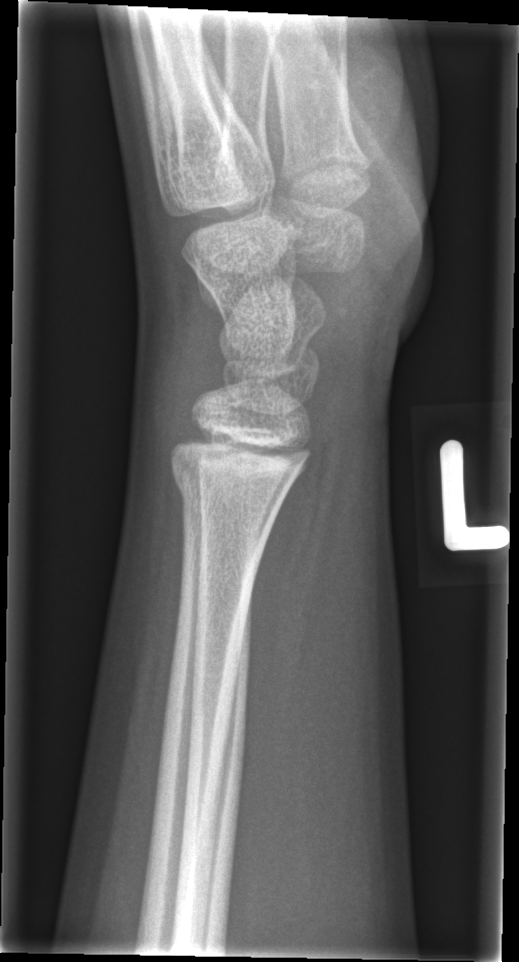
L wrist XR | lat view | age 9.5 y, male | 519x962
Bounding boxes in image-pixel xyxy. Fracture — [x1=167, y1=458, x2=290, y2=523].